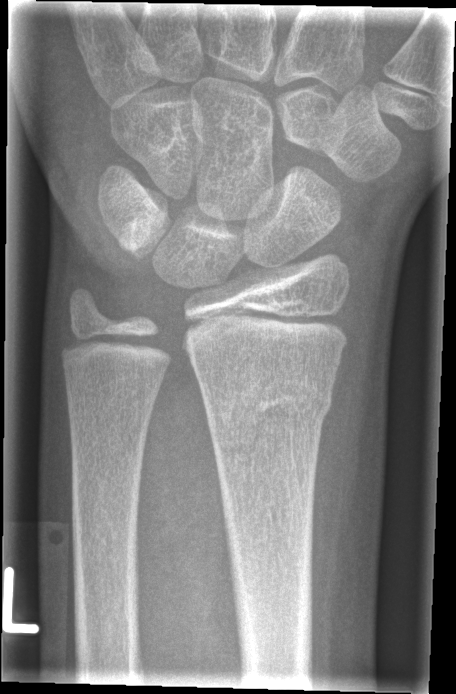

Lt wrist radiograph; posteroanterior view; 456x694:
Q: Locate any fractures.
A: Fx identified at [195, 372, 337, 439]